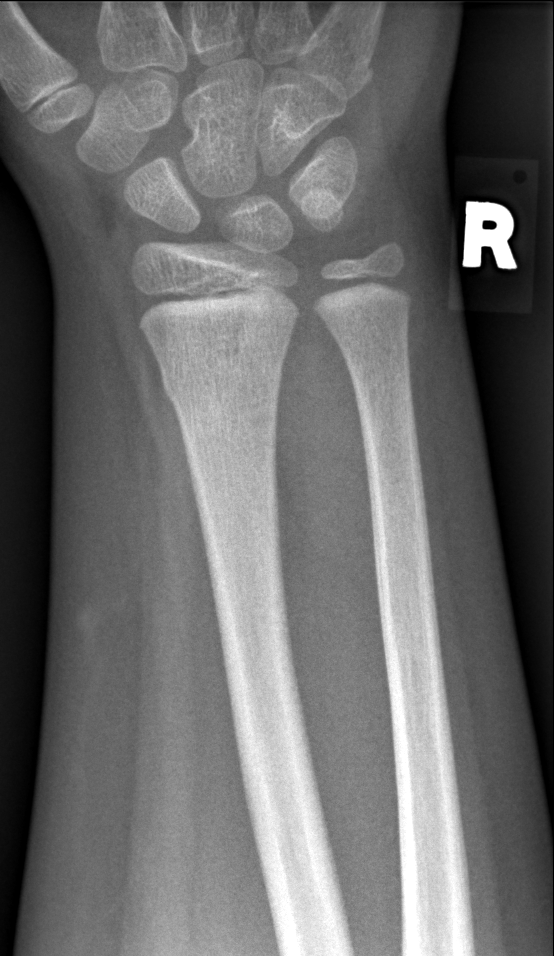
Right wrist X-ray, posteroanterior projection, pediatric patient (girl, age 6.5), index exam —
{"fracture": "(157, 356, 285, 401)"}